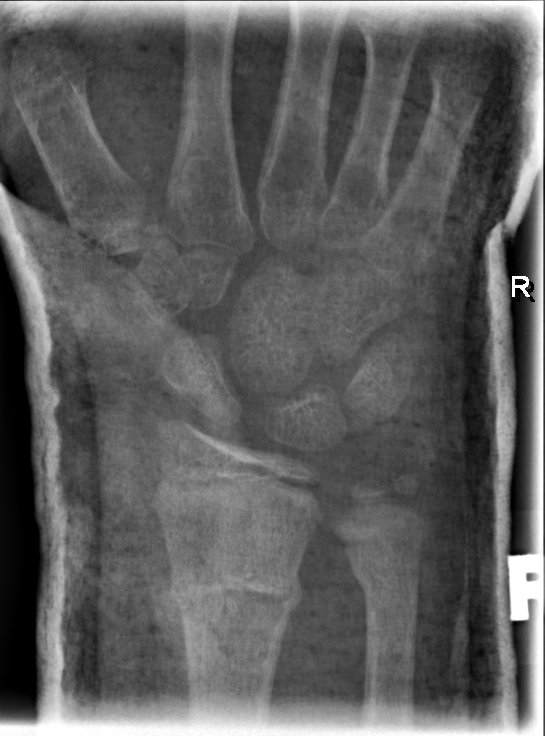 AP view | right wrist XR | follow-up | imaged through cast | acquired on Siemens.
AO classification: 23-M/2.1
Fracture: 166,554,306,627; 343,551,425,610